Posteroanterior projection · left wrist plain film · 6.6y M — 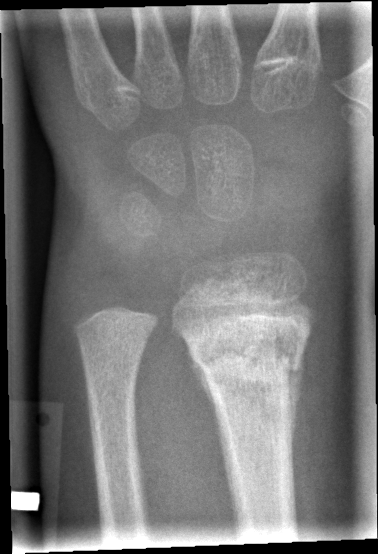 Periosteal new bone — [185, 340, 224, 452], [281, 340, 307, 496].
Bone fracture identified at [185, 324, 308, 389].
Osteopenia.